Lt pediatric wrist radiograph, PA/AP view, age 12.7 y, male, initial study:
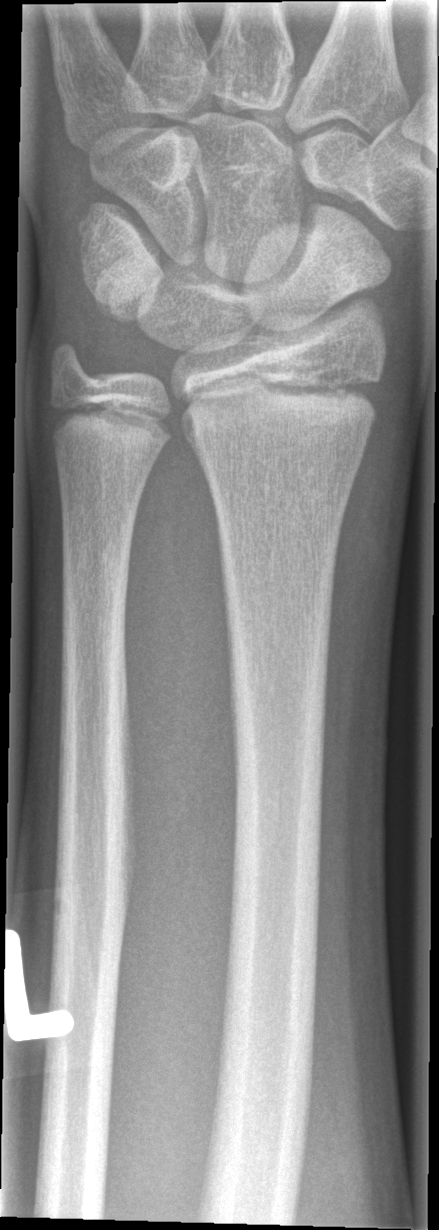 FINDINGS: No Fx annotated.